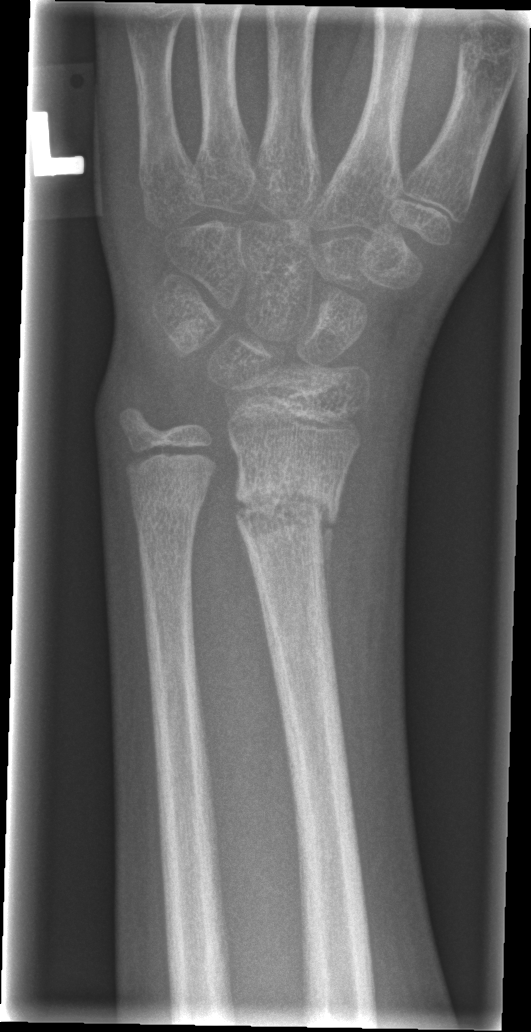 PA/AP view | left wrist X-ray:
* Boxes as x1,y1,x2,y2 (top-left / bottom-right, pixel units).
* One periosteal reaction at (left=321, top=519, right=338, bottom=657).
* Reduced bone mineral density.
* Fx identified at (left=230, top=461, right=345, bottom=555); (left=129, top=485, right=208, bottom=533).
* AO code 23r-M/3.1; 23u-M/2.1.